Lat, right plain radiograph of the wrist, 11.4y M —
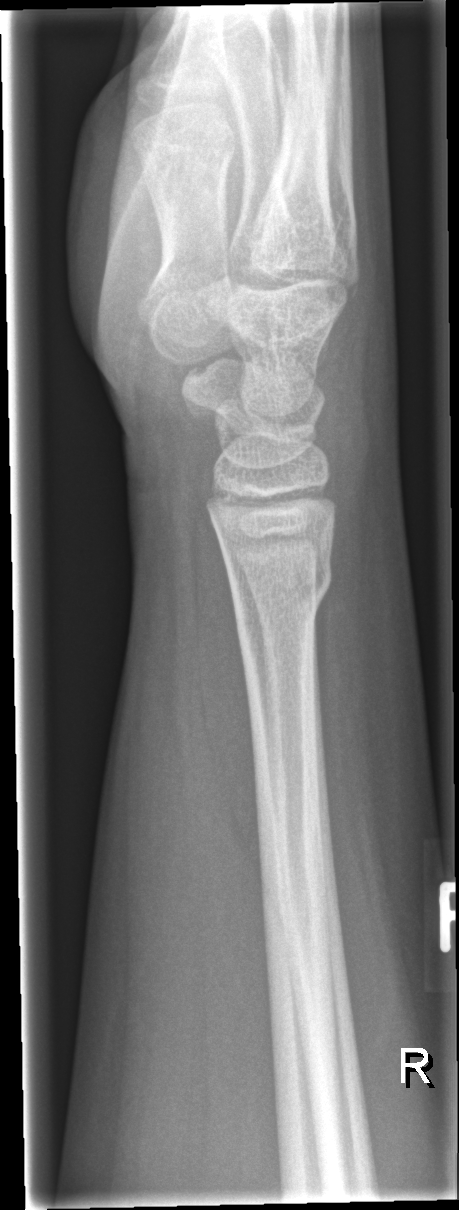 FINDINGS: AO code 23r-M/2.1. One bone fracture at <219,555>-<334,612>.